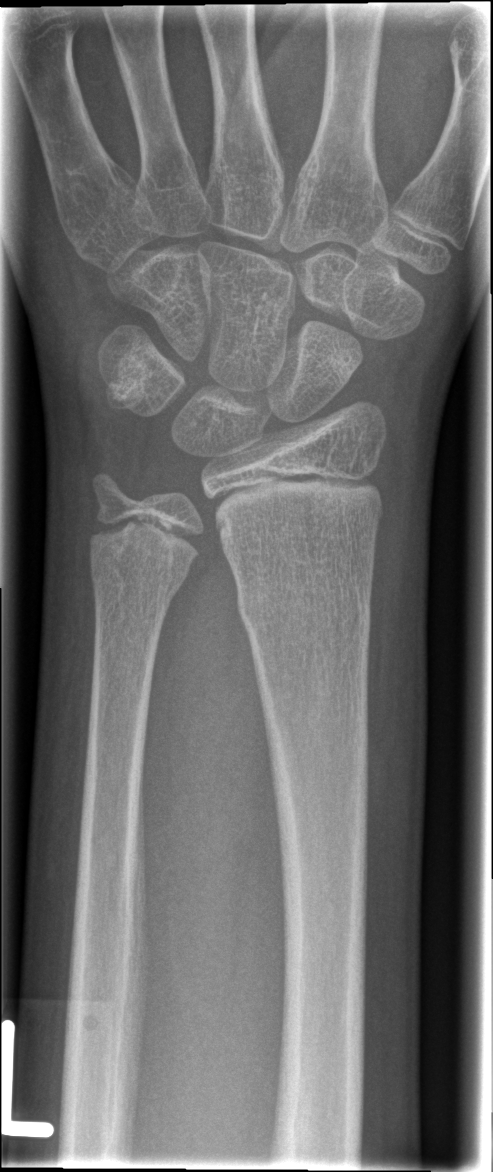

L pediatric wrist radiograph; PA/AP view; age 14.1 y, boy; 493x1172.
* Fracture classified AO/OTA 23-M/2.1.
* Bone fractures — <234,576>-<375,645>; <87,553>-<194,599>.